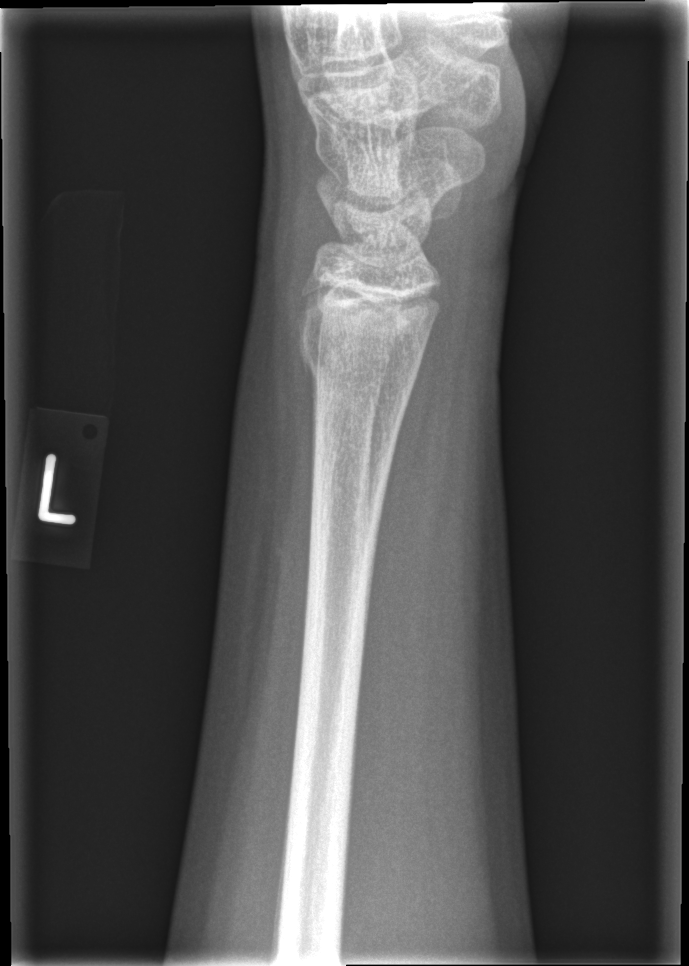
Lat, L wrist X-ray, 12.5y F, initial study —
Findings: (pixel coordinates, top-left origin, xyxy) Fracture classified AO/OTA 23r-M/2.1. Fx — bbox(293, 330, 421, 400).